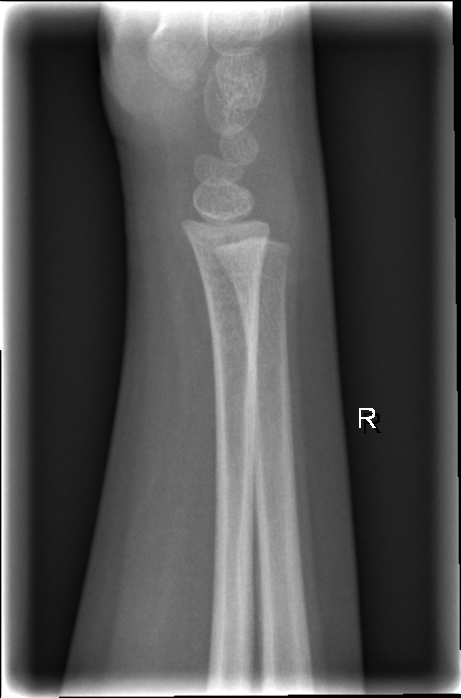
R wrist plain film · lateral · age 4.8 y, female
Q: Any fracture seen?
A: No fracture bounding box